Lt plain radiograph of the wrist, PA, initial study, detector: Siemens 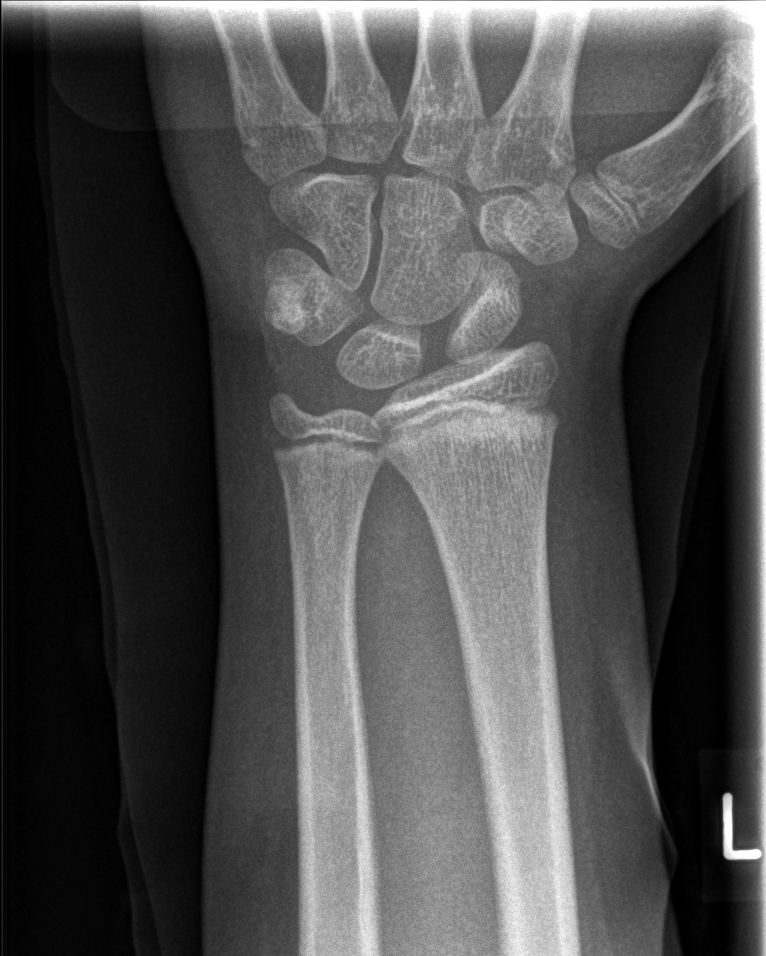

{"fracture": "none labeled"}